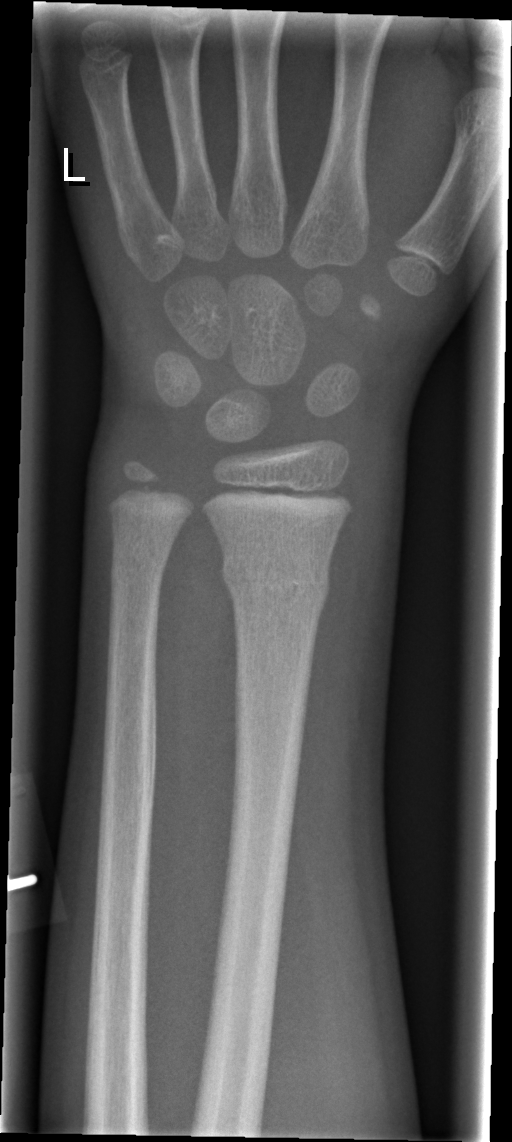
Posteroanterior projection | Lt pediatric wrist radiograph | pediatric patient (female, age 6.3) | initial study
(bounding boxes in image-pixel xyxy)
Q: AO code?
A: AO code 23-M/2.1
Q: Fracture present?
A: Two fractures at [x1=219, y1=551, x2=332, y2=615], [x1=106, y1=542, x2=174, y2=595]